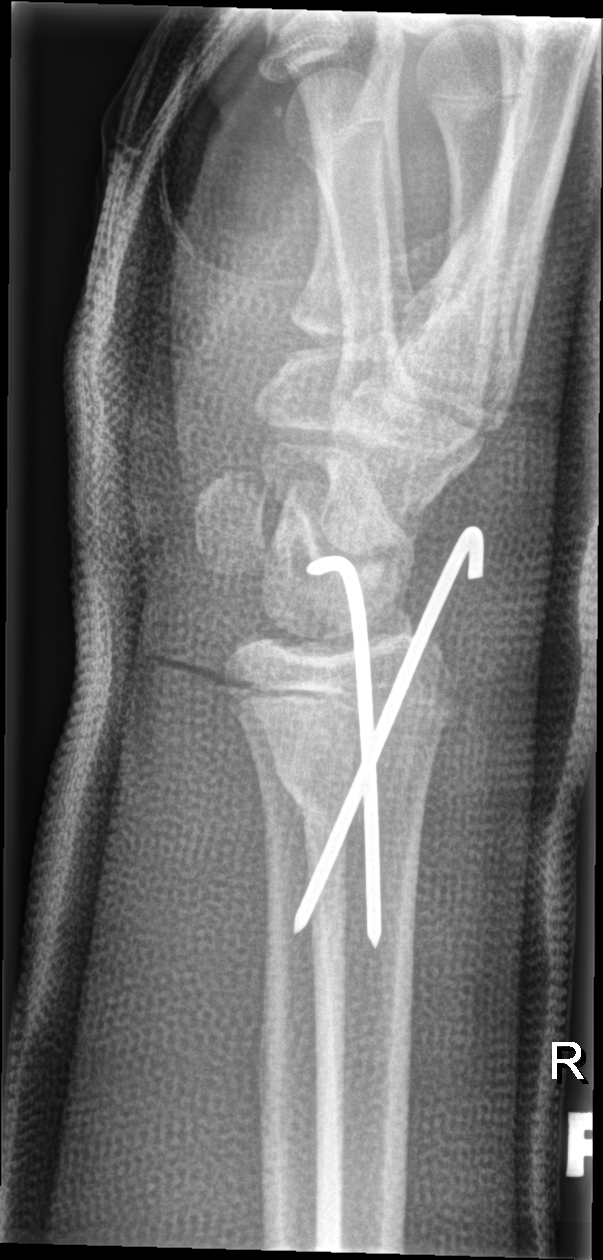 R plain radiograph of the wrist | lat | imaged through cast | detector: Siemens:
Metal = 1 @ 292,526,487,949
Fx = 267,720,441,848